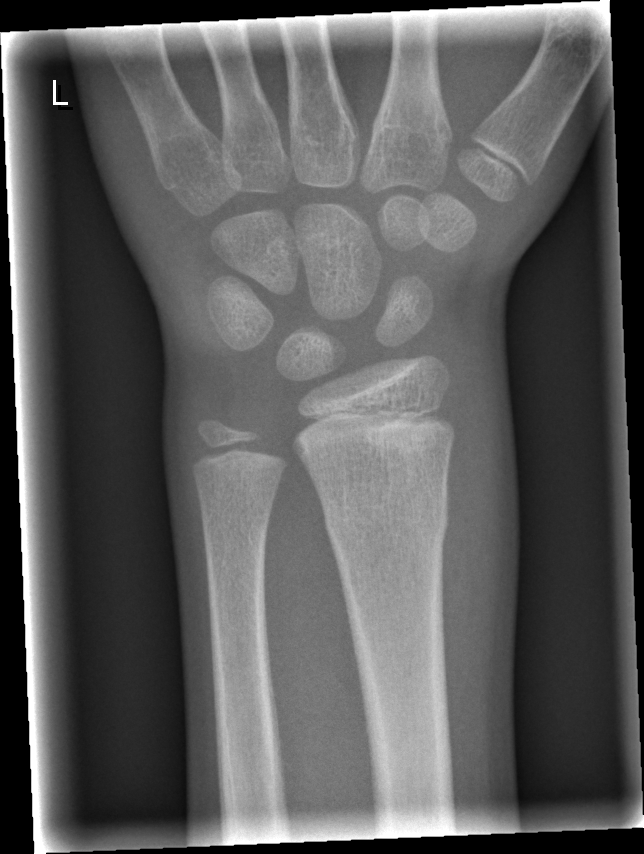

PA/AP, Lt wrist XR, pediatric patient (boy, age 8.5), 644 by 854 pixels:
Fracture identified at (left=320, top=492, right=451, bottom=549).
AO/OTA classification: 23r-M/2.1.
Soft tissue abnormality: (left=440, top=381, right=520, bottom=675).